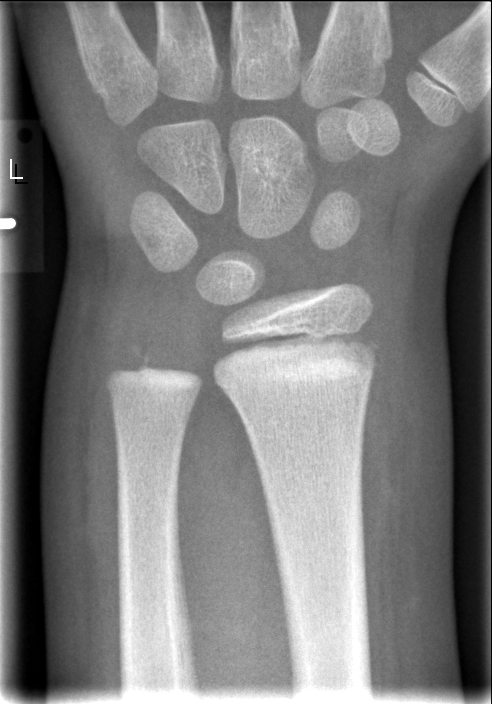

Left wrist radiograph · frontal · pediatric patient (male, age 7.1) · presentation radiograph:
{"fracture": "1 @ (214, 327, 386, 363)", "ao": "23r-E/2.1"}